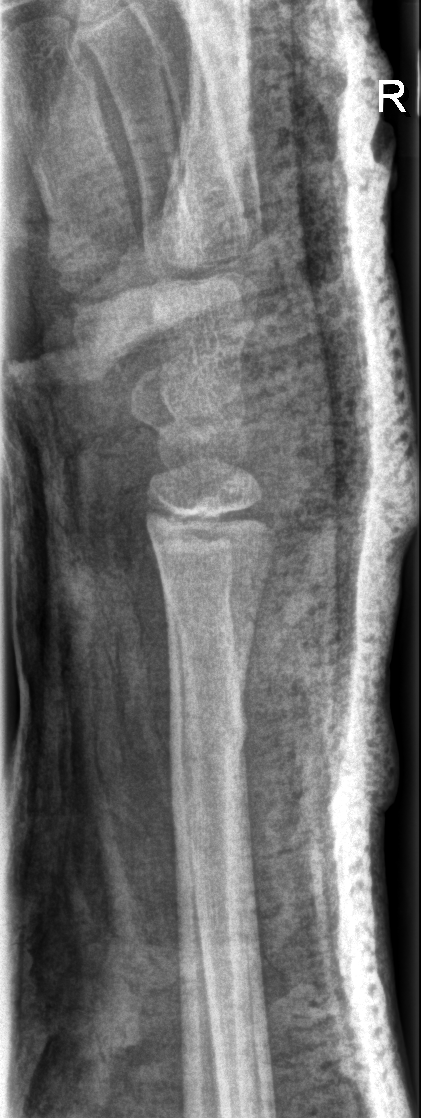

Right wrist radiograph; lateral; pediatric patient (boy, age 10.8):
Fractures — (left=164, top=689, right=254, bottom=784), (left=160, top=562, right=241, bottom=633).